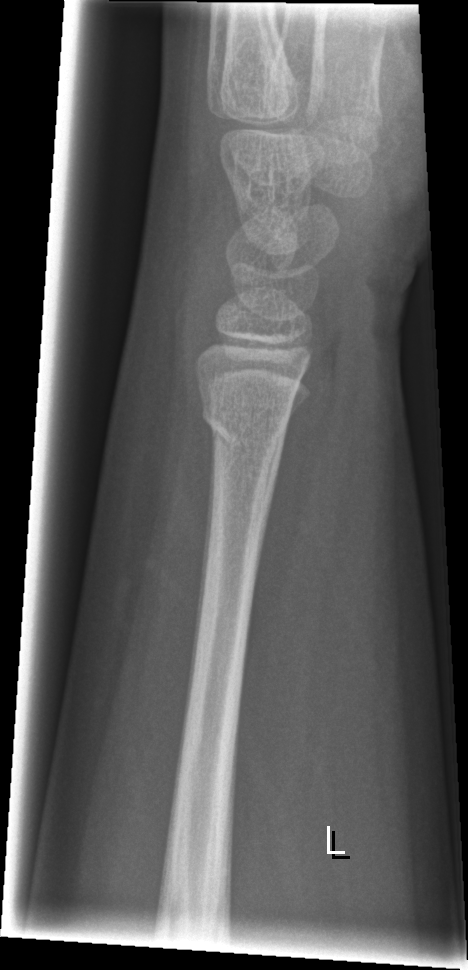 Lateral projection, plain radiograph of the wrist, 7.5-year-old boy —
bone fracture: 1 @ [x1=199, y1=401, x2=290, y2=456]